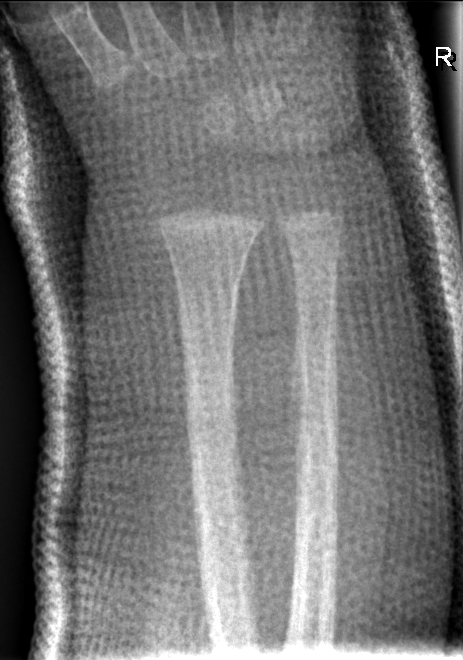

Posteroanterior view · right plain radiograph of the wrist · subsequent exam · in cast · detector: Siemens
Fx present but not clearly seen in this view.